Left pediatric wrist radiograph, lat, detector: Siemens, 554 x 1174 px —
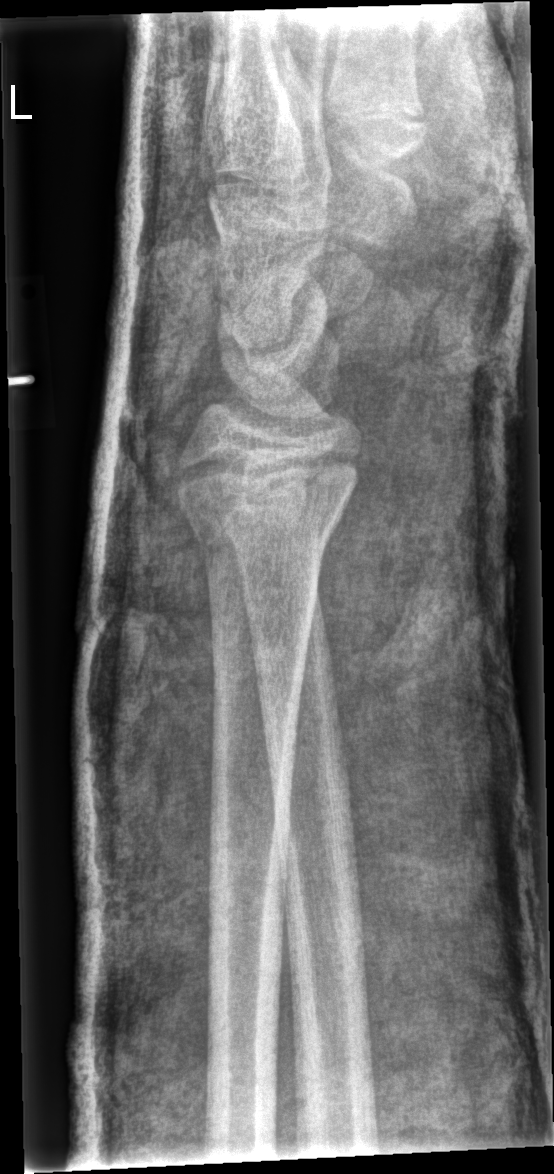 * Coordinates are [x1, y1, x2, y2] in image pixels.
* AO code 23r-M/3.1; 23u-E/7.
* Fx — (183, 492, 342, 577).